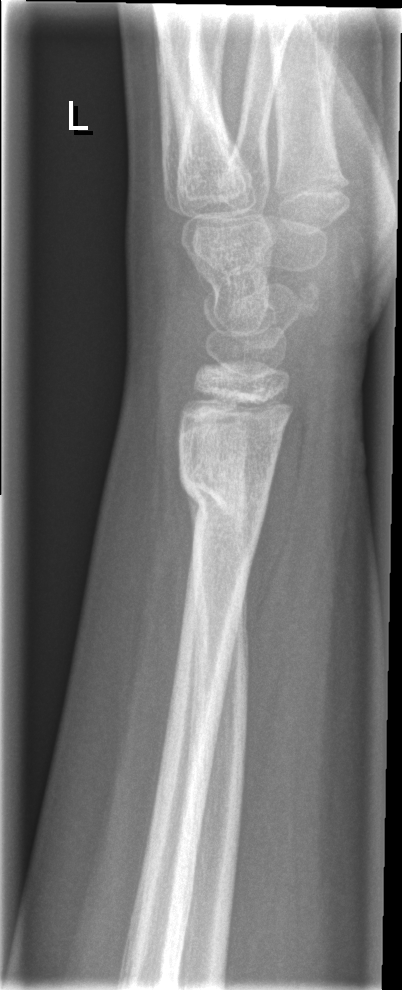 Left wrist plain film; lat view; 402 by 990 pixels
Fracture = 1 @ bbox(173, 467, 270, 526)
Periosteal reaction = bbox(183, 484, 201, 550)
AO classification = 23-M/2.1
Osteopenia = present